Right wrist radiograph; PA view; index exam; 59.2 mm image width
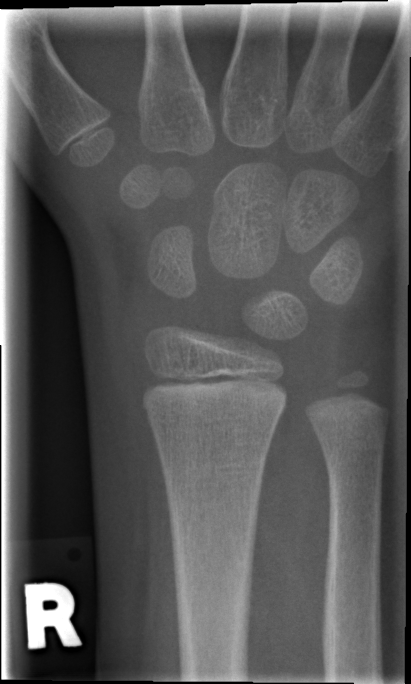

No fracture labeled.